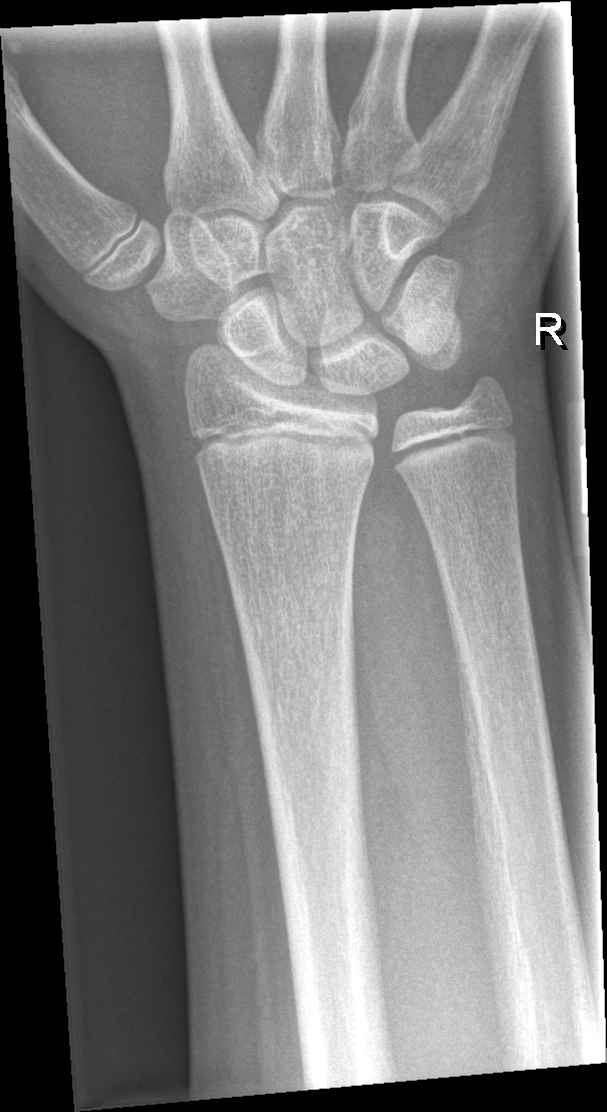

R wrist radiograph; PA/AP view; pediatric patient (girl, age 12.4) —
No fracture bounding box.